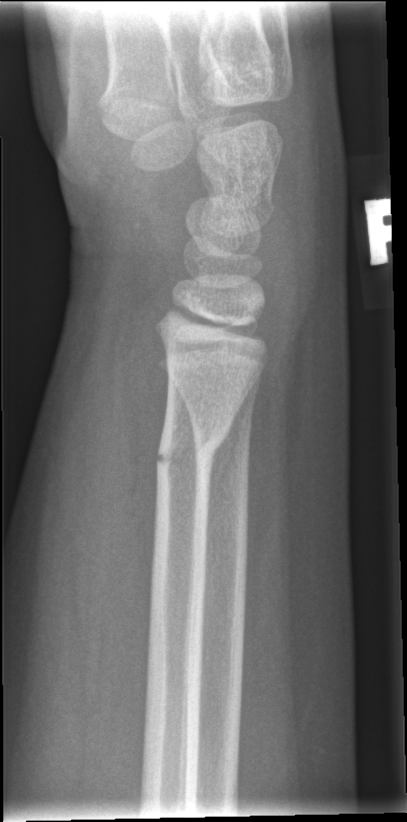 Lat view | R wrist XR | 7.2y F | image 58.6 mm wide | 407 x 822 px:
Fracture classified AO/OTA 23r-M/3.1.
Bone fracture identified at 152,425,231,472.
Soft-tissue finding — 20,266,165,707.